Lateral projection, right wrist radiograph, 17.5y M, Siemens.

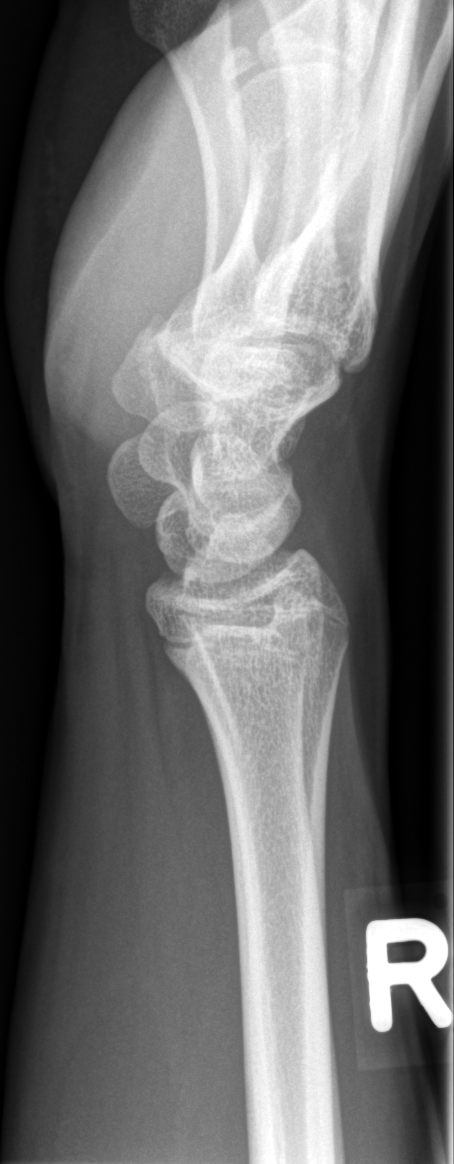

FINDINGS: No fracture annotation.